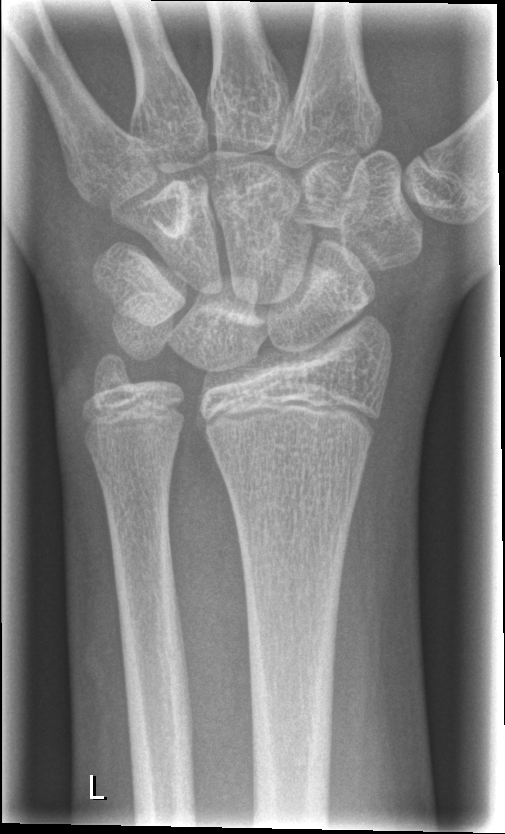

Lt wrist X-ray, frontal view
Q: Is there a fracture?
A: No fracture labeled